Right wrist radiograph, lateral projection, 12.5y M, image size 465x1158. 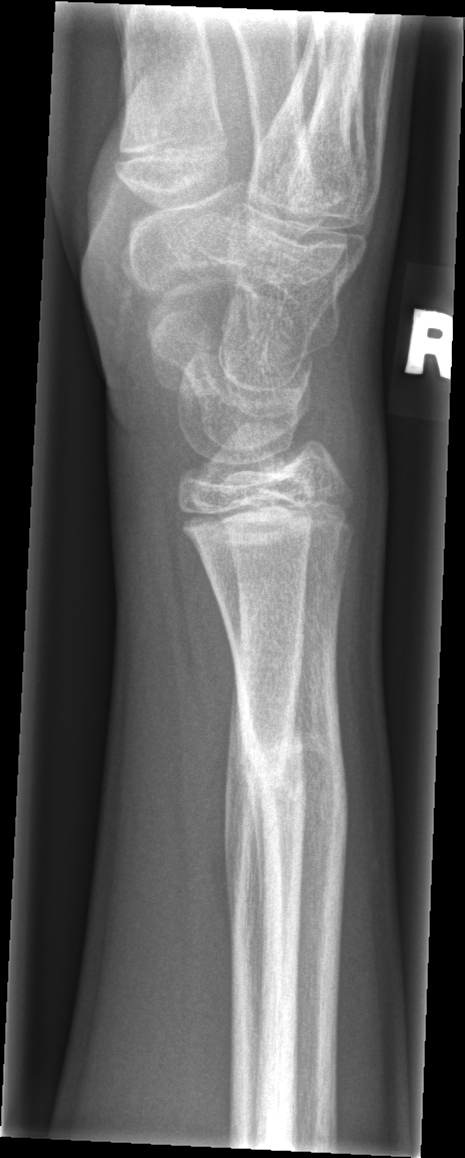 Fx: (234, 693, 349, 818)
periosteal thickening: (237, 696, 271, 998)
AO classification: 23-M/3.1